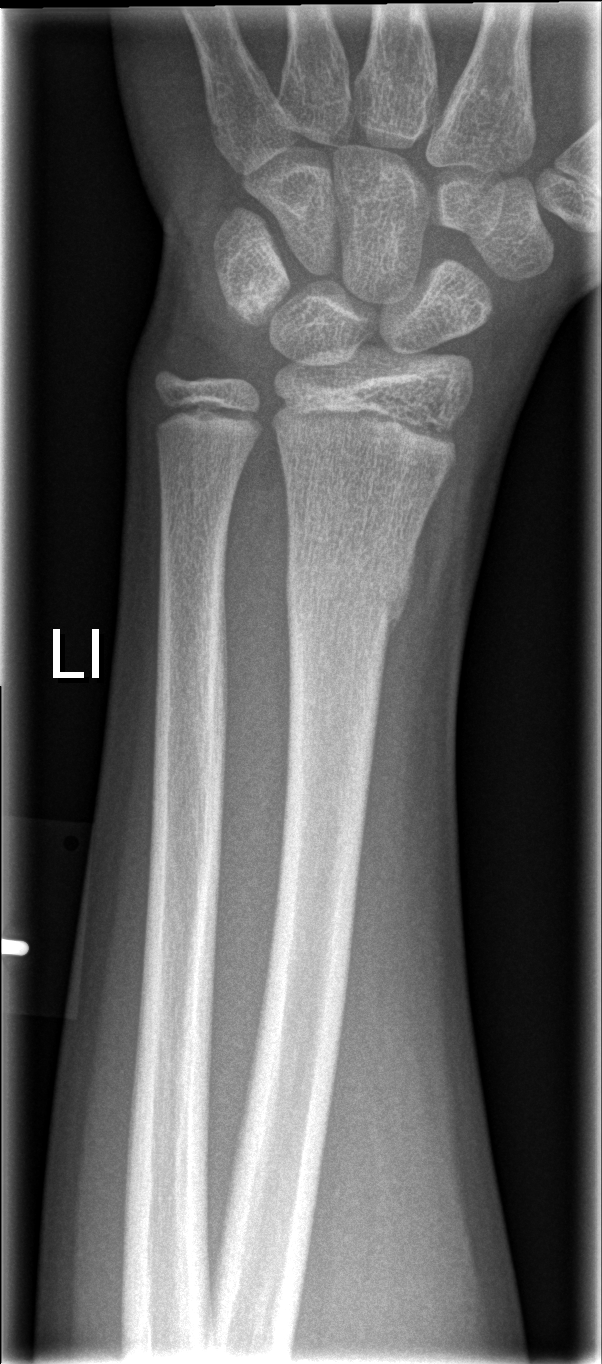

Frontal projection · left wrist pediatric wrist radiograph · initial study.
(boxes as x1,y1,x2,y2 (top-left / bottom-right, pixel units))
bone fracture = 1 @ bbox(281, 534, 420, 647)
AO classification = 23r-M/2.1